L wrist radiograph · lat projection · 15.6-year-old female — 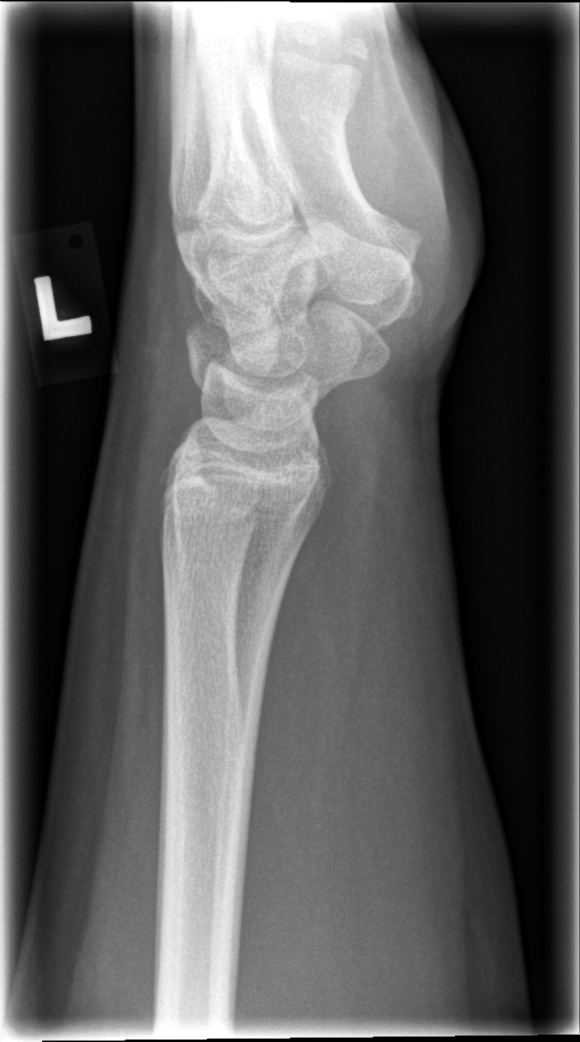

Q: Is there a fracture?
A: No fracture labeled